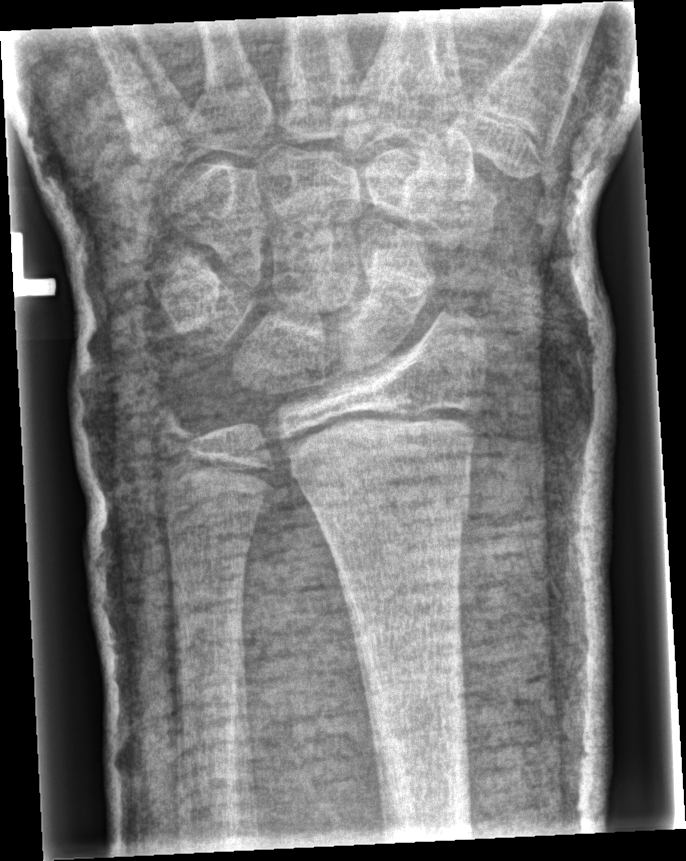
Left wrist plain radiograph of the wrist | frontal view | 13.3y M | cast in situ | detector: Siemens:
Findings: Fx identified at (307, 474, 478, 555); (148, 404, 207, 455).